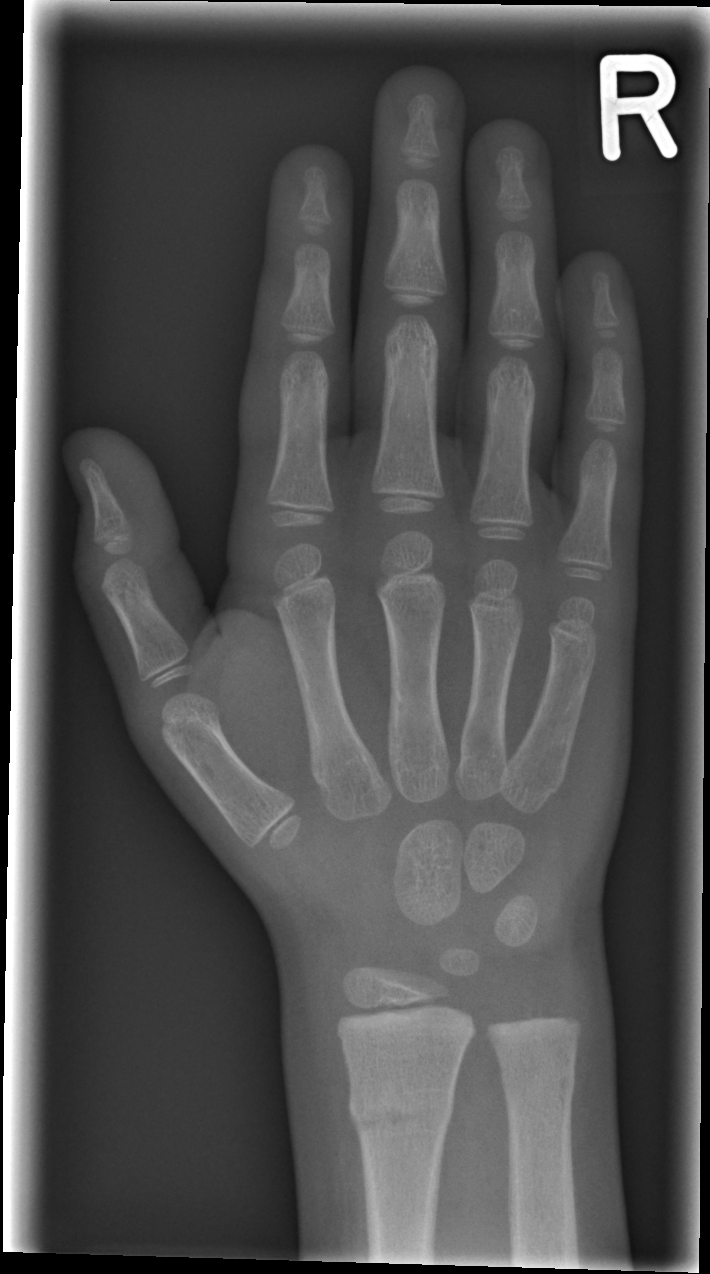
Right wrist plain film | frontal projection | 710 x 1274 px:
Bounding boxes in image-pixel xyxy.
Fracture: bbox(344, 1078, 455, 1138) bbox(499, 1060, 577, 1112).